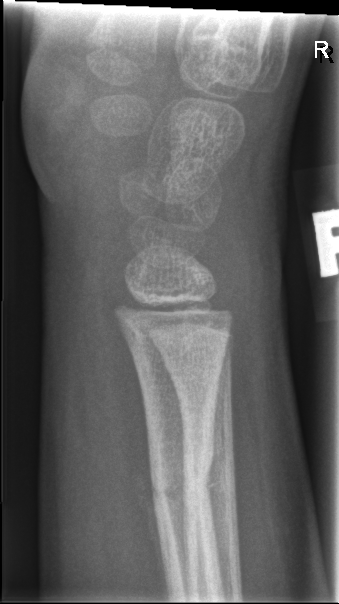
Lat view; right wrist X-ray.
periosteal new bone: 1 @ bbox(141, 430, 170, 600)
osteopenia: present
fracture: bbox(146, 438, 227, 514)